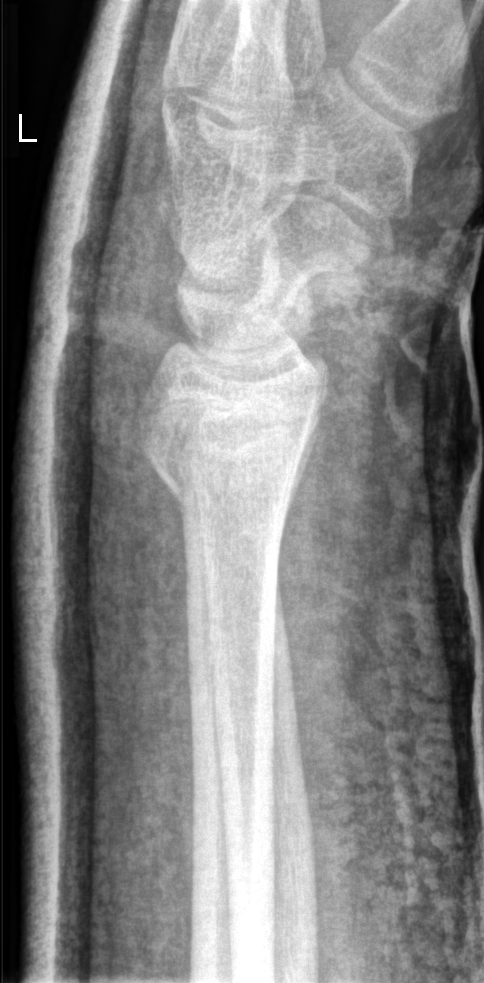
Lat projection | left wrist radiograph | follow-up.
Q: AO code?
A: AO code 23r-M/2.1
Q: Locate any fractures.
A: Fracture — <151,448>-<303,541>